Left wrist radiograph; obl projection; pediatric patient (girl, age 11.8); detector: Siemens.
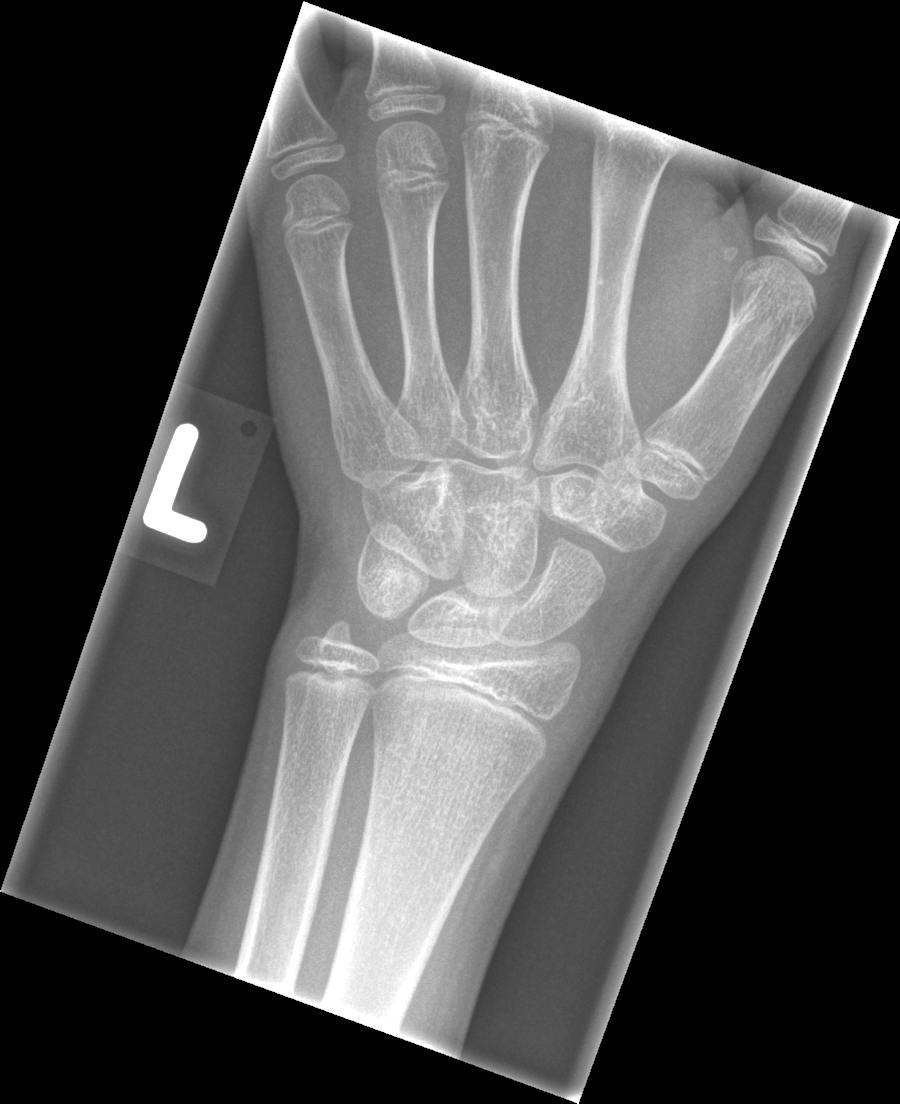 Fx: none.